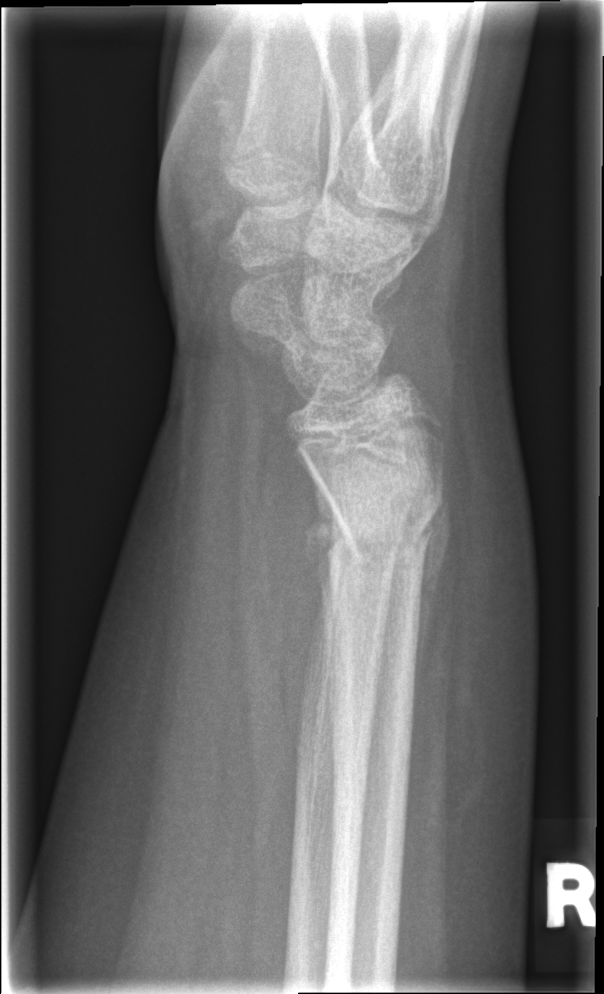 Right plain radiograph of the wrist | lateral view | 13.1y F | Siemens
FINDINGS — Bone fracture: (317, 472, 447, 569). Periosteal thickening — (412, 492, 453, 690) (303, 476, 351, 640). Decreased bone density (osteopenia).